Left wrist XR · PA/AP view · 10y M:
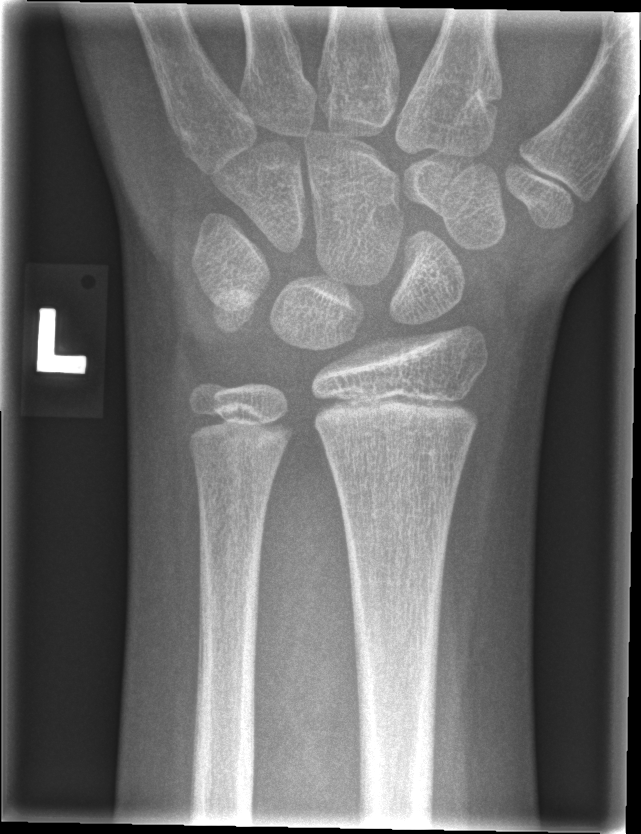

FINDINGS: Fx: none.